Lateral projection · L wrist plain film · follow-up · imaged through cast · Siemens 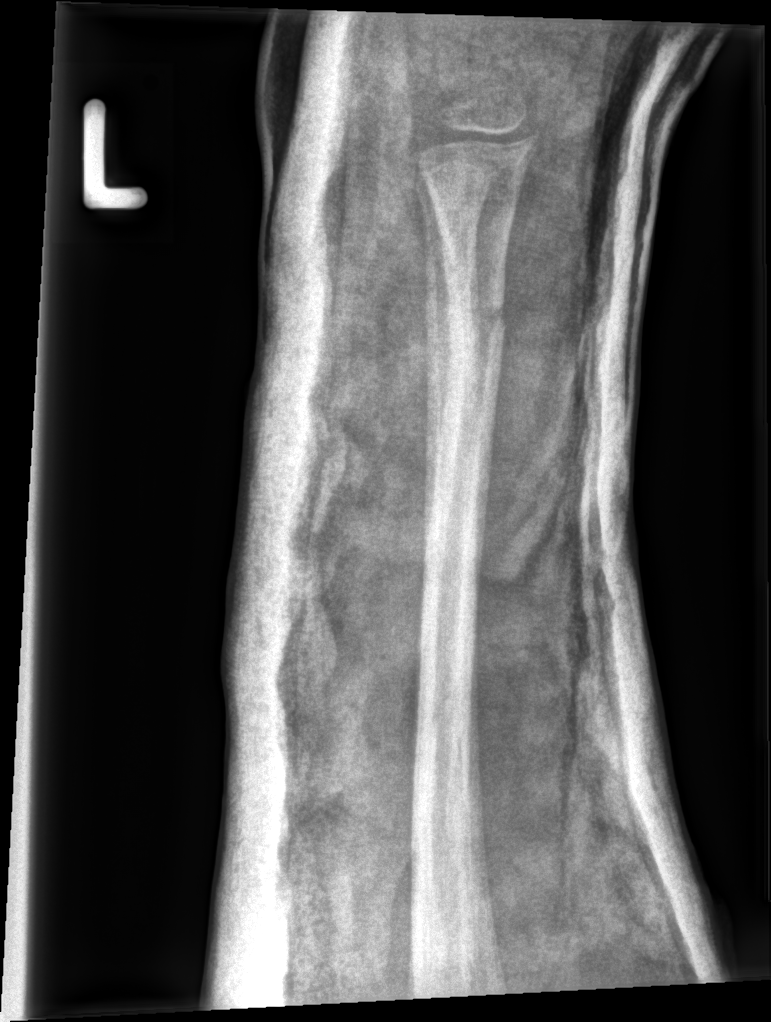 {
  "_coords": "pixel coordinates, top-left origin, xyxy",
  "ao": "23r-M/3.1",
  "fracture": "(left=440, top=273, right=511, bottom=354)"
}